R wrist XR | lat projection | 434x903:

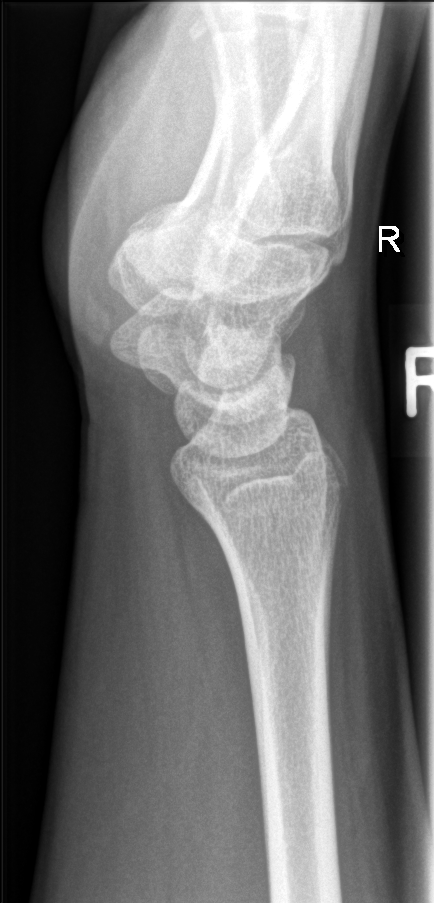

FINDINGS — No Fx annotated.